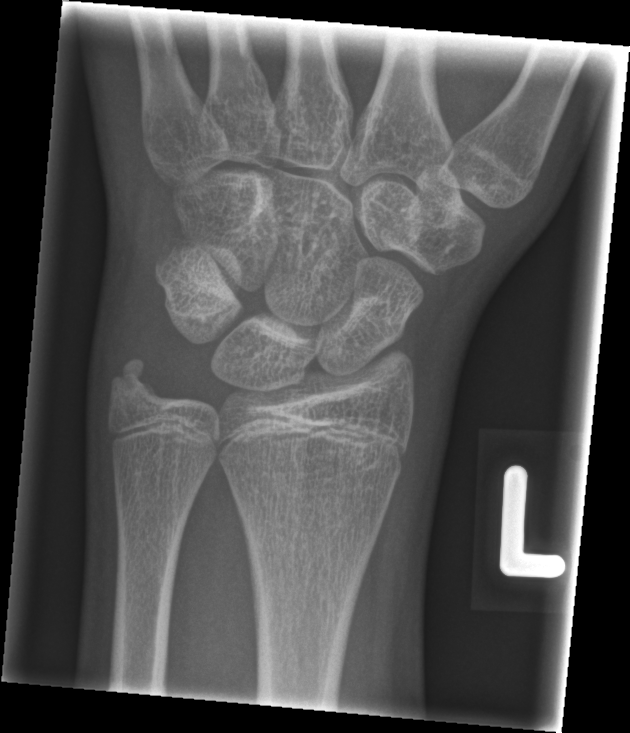

AP, L wrist X-ray, 16-year-old girl, detector: Siemens, 90.7 mm image width —
FINDINGS — (pixel coordinates, top-left origin, xyxy) Fracture: (left=101, top=350, right=164, bottom=416).